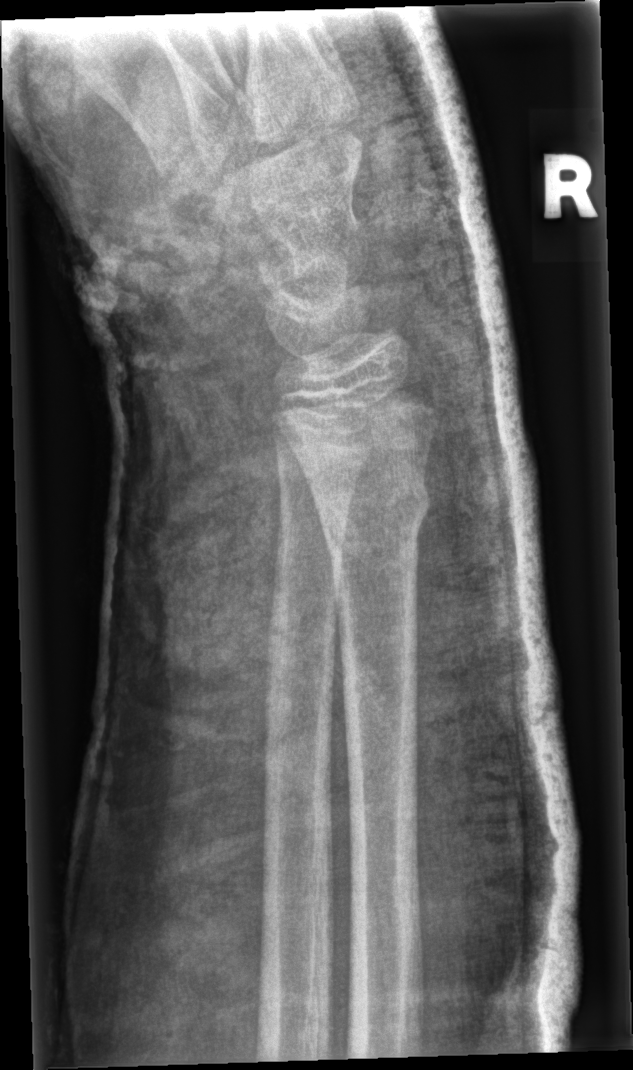 Lateral view, right wrist pediatric wrist radiograph, 9.8y M, imaged through cast.
(coordinates are [x1, y1, x2, y2] in image pixels)
Fx: 315,466,436,558
AO code: 23r-M/3.1; 23u-E/7